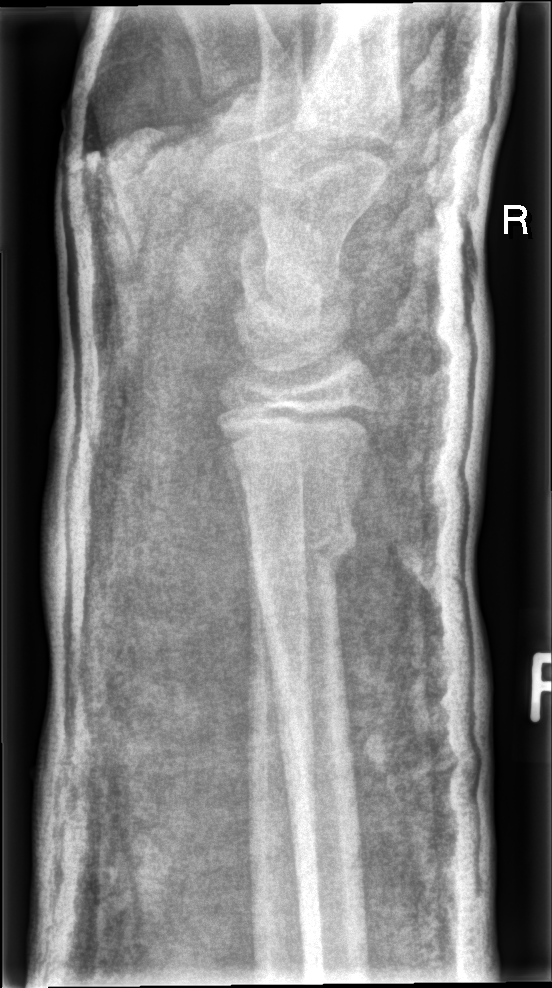
Lateral view; right wrist XR; 15y M —
Findings: AO/OTA classification: 23r-M/3.1. Fracture: bbox(237, 493, 361, 596).